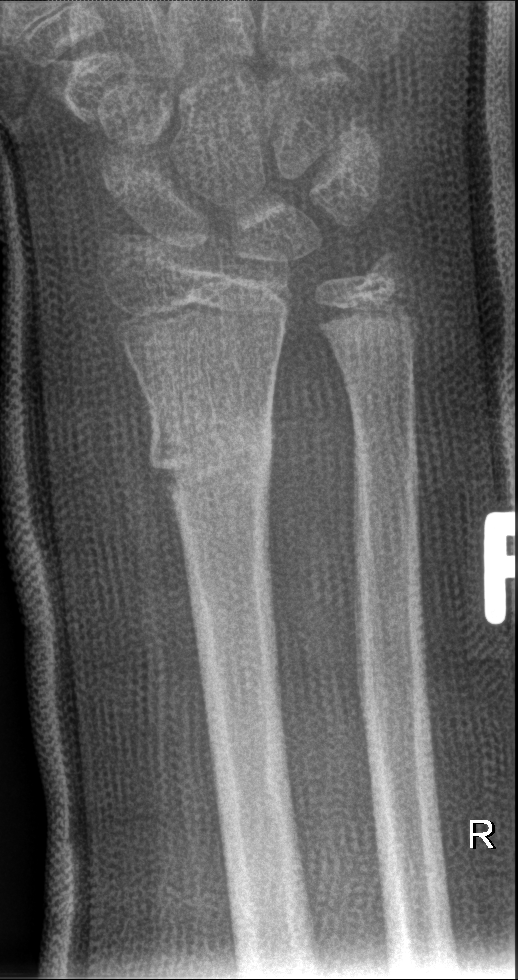
PA/AP projection | R plain radiograph of the wrist | subsequent exam | in cast.
AO classification: 23r-M/2.1
Fx: 1 @ (144, 407, 278, 504)